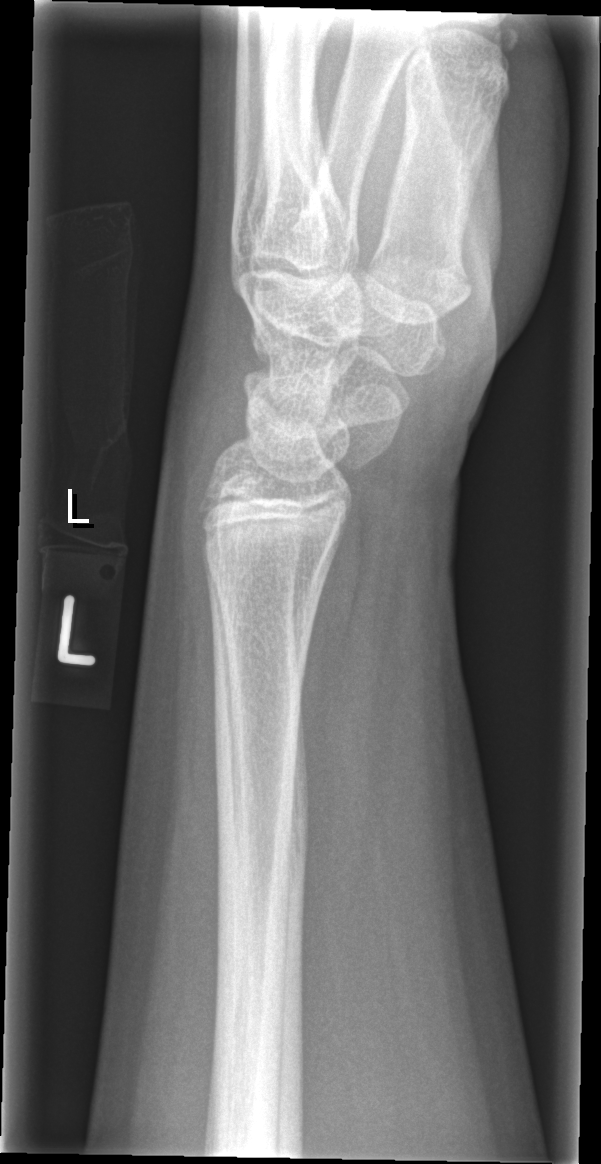

L wrist X-ray · lateral view · age 12.3 y, female.
• Fx: none.